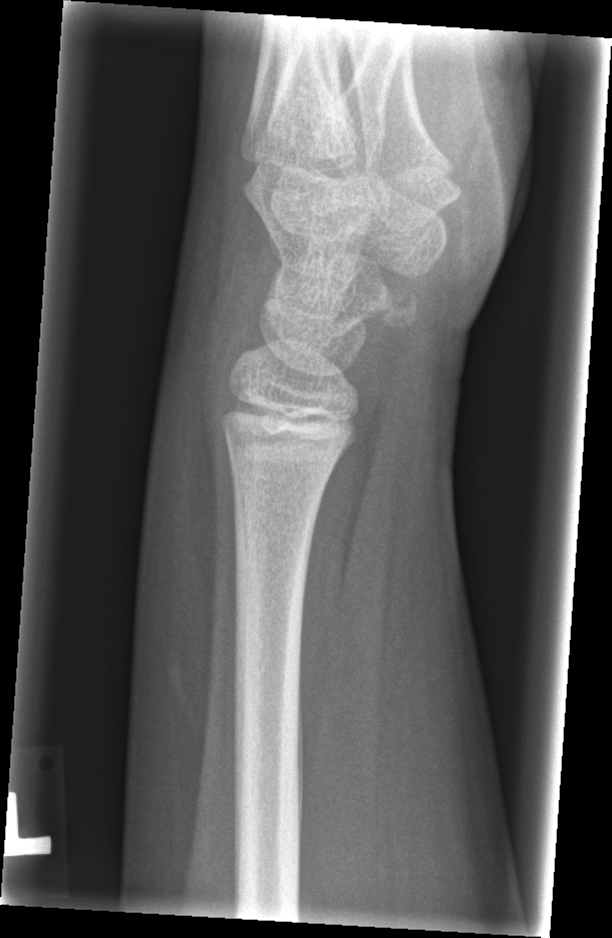 Lt wrist X-ray · lat projection · pediatric patient (boy, age 11.4) —
{
  "fracture": "none labeled"
}